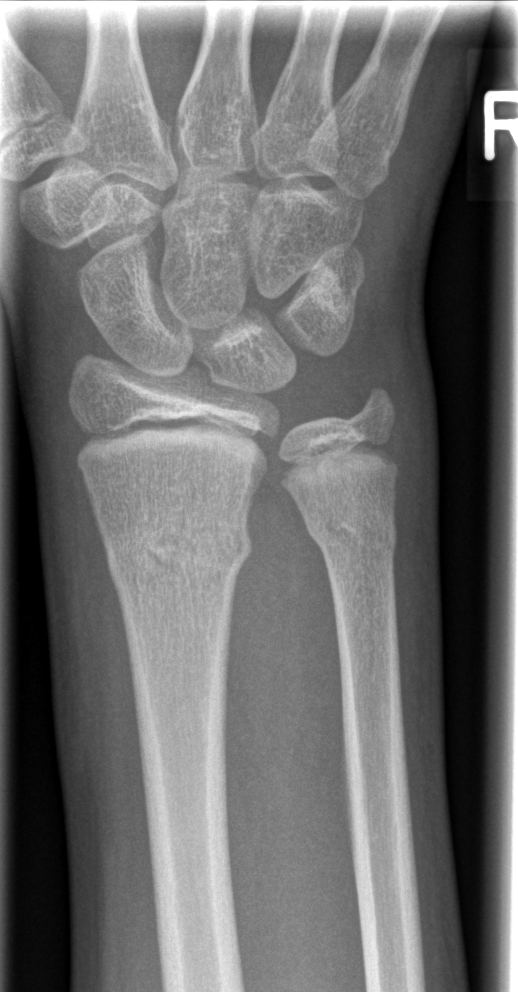
R wrist X-ray | AP | initial study
AO classification: 23-M/2.1
Bone fracture: 2 @ [x1=104, y1=511, x2=255, y2=596], [x1=304, y1=508, x2=399, y2=562]